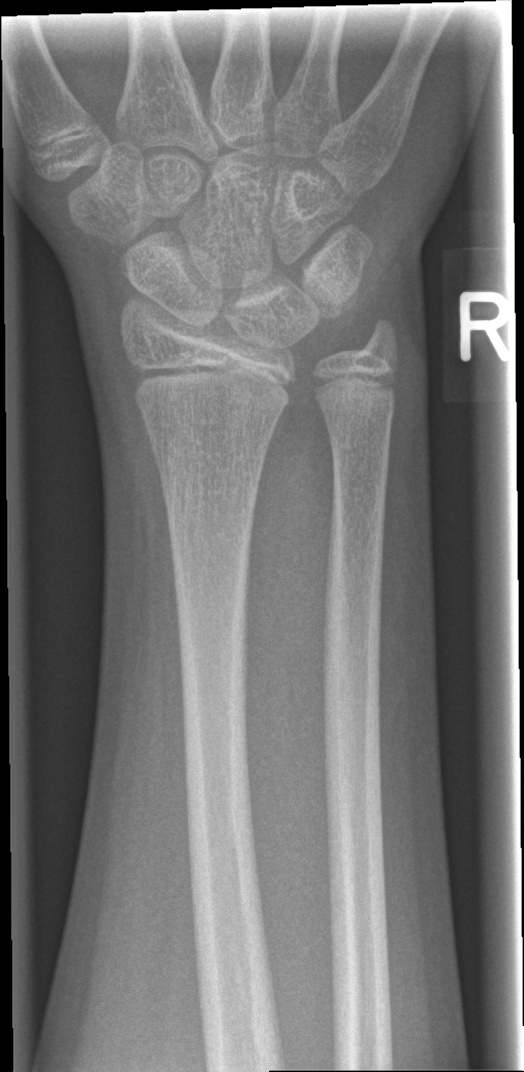

R wrist plain film · PA view
Fx: none.